PA/AP view; Lt wrist plain film; male, 12.7 yo; equivocal findings.
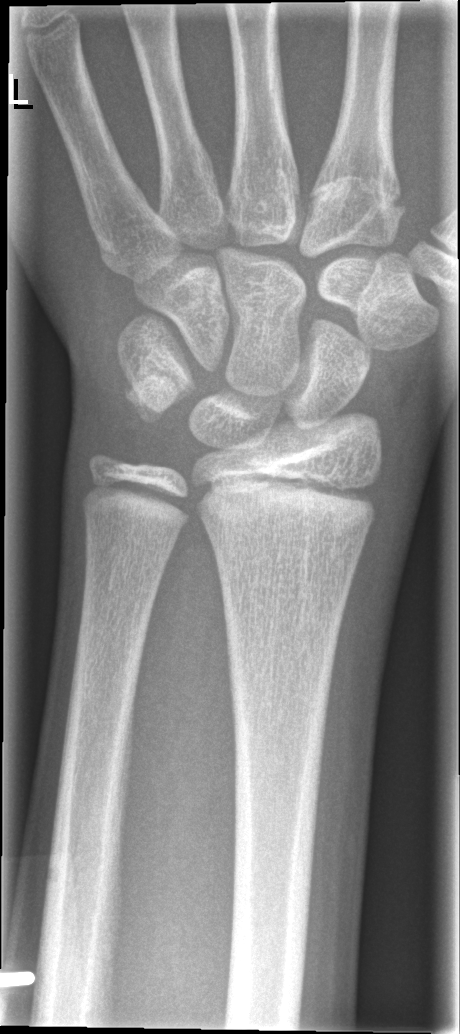
{"fracture": "none labeled"}